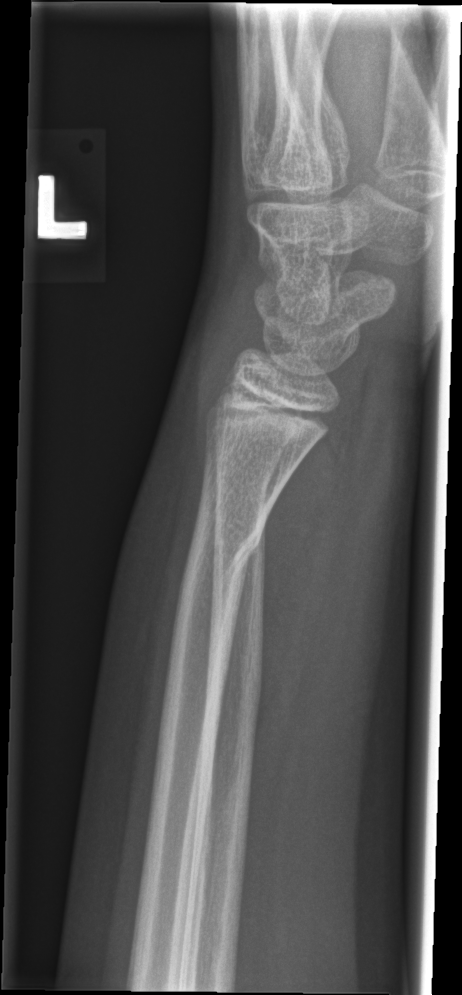

Left wrist XR; lateral view; initial study:
• One bone fracture at (left=184, top=490, right=272, bottom=584).
• AO code 23r-M/2.1; 23u-E/7.